Rt plain radiograph of the wrist | PA view | boy, 7 yo
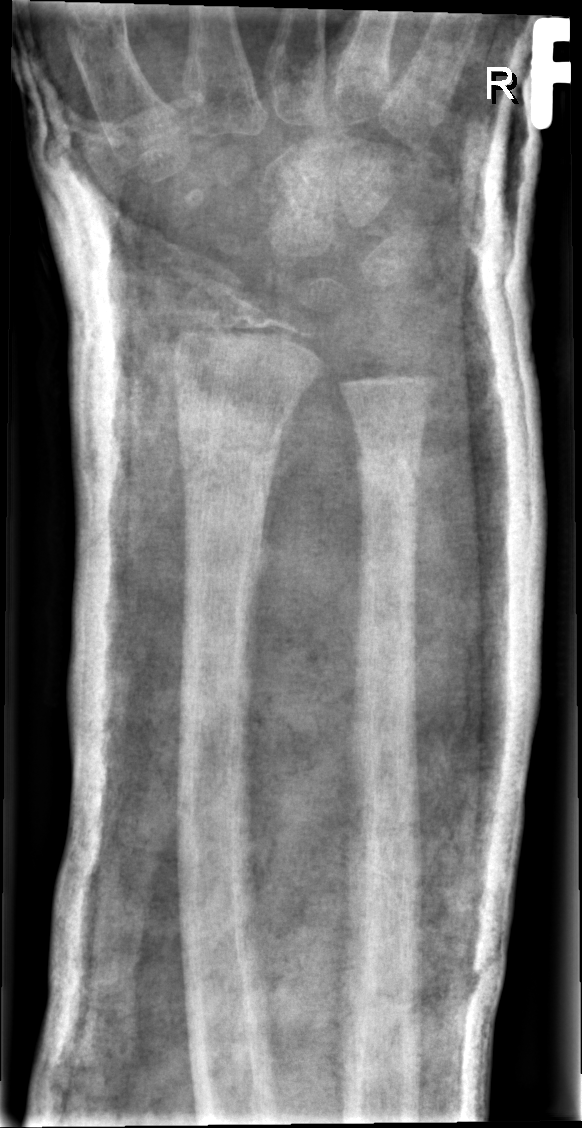 (bounding boxes in image-pixel xyxy)
Q: Locate any fractures.
A: Bone fracture: (173, 413, 288, 469), (350, 443, 426, 500)